Lateral; right wrist XR; imaged through cast; acquired on Siemens: 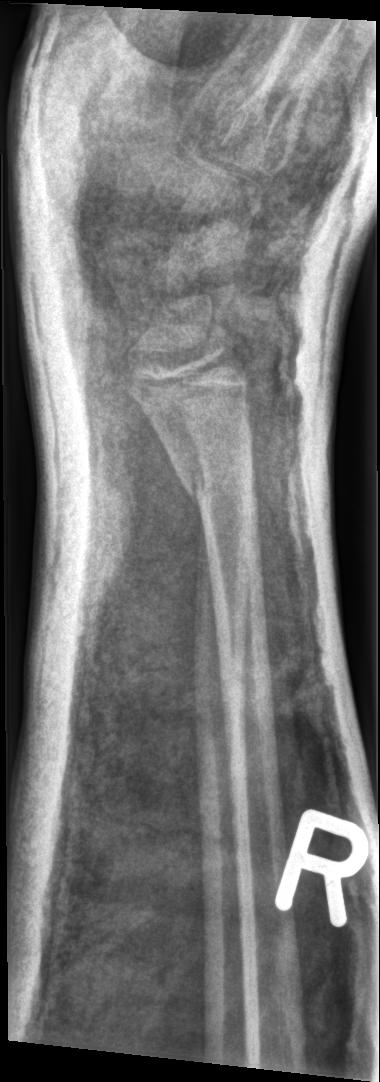
(bounding boxes in image-pixel xyxy)
bone fracture = [180, 444, 259, 513]
AO classification = 23r-M/2.1; 23u-E/7